Right wrist radiograph; posteroanterior; age 13.2 y, boy; follow-up; cast present; 648 x 982 px

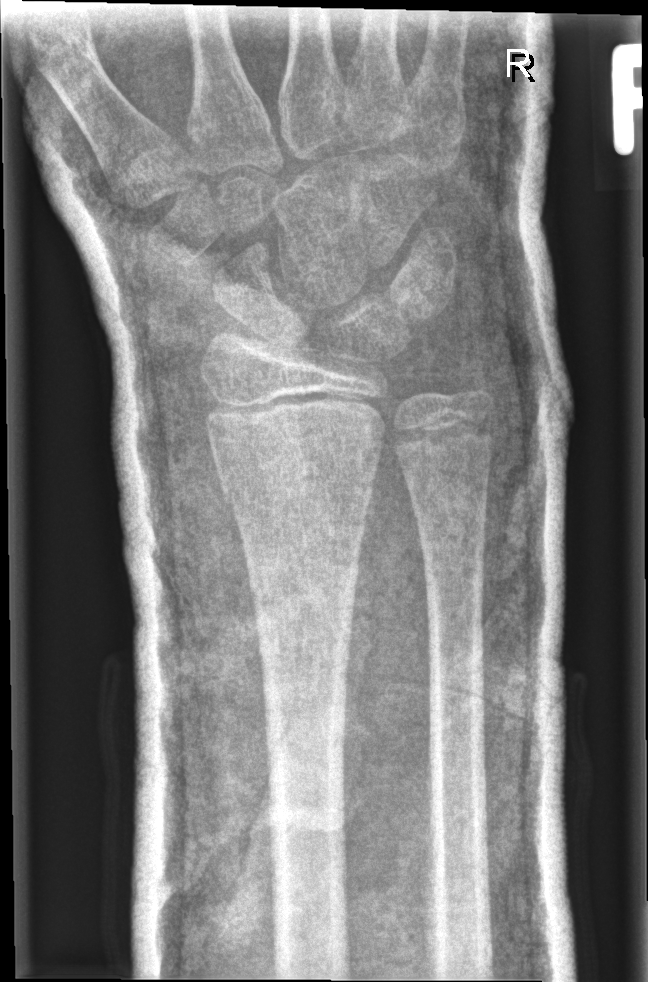

(boxes as x1,y1,x2,y2 (top-left / bottom-right, pixel units))
fracture: 1 @ 214,422,389,508